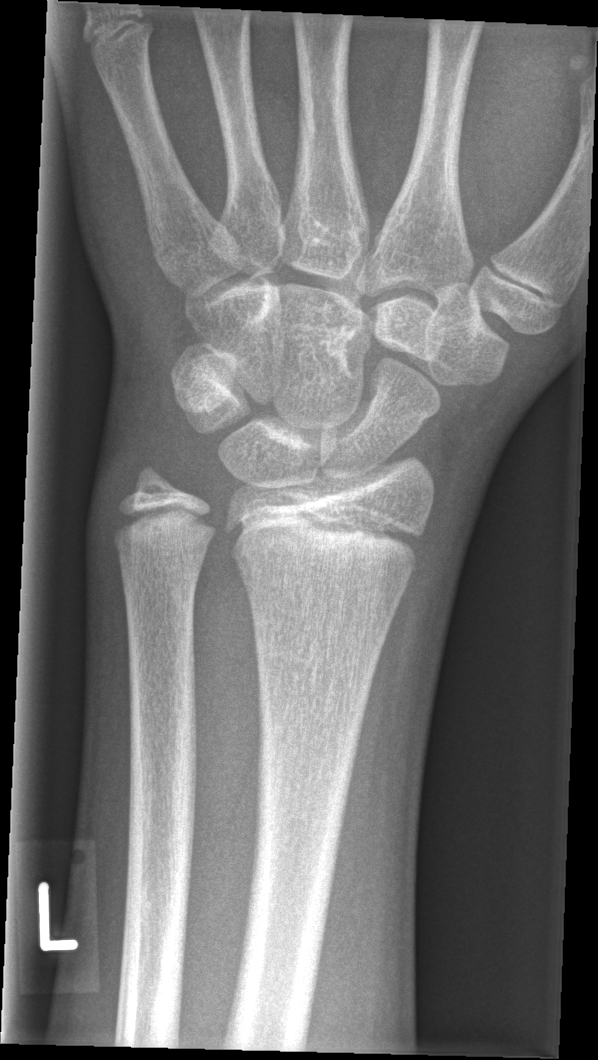
Left wrist X-ray | PA/AP | 86.1 mm image width | 598x1060 —
Fracture: none labeled.